R plain radiograph of the wrist · lateral projection · pediatric patient (female, age 12.4).

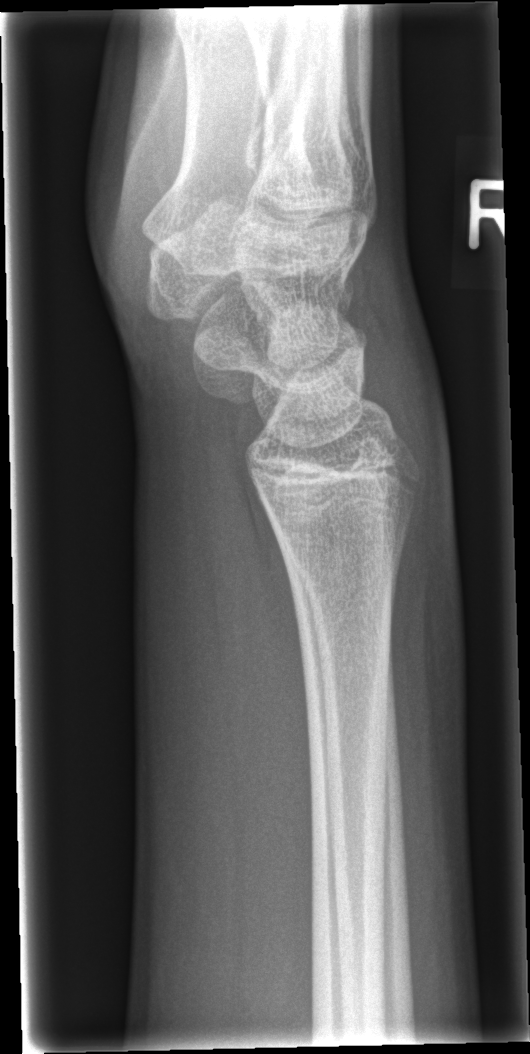

Fracture = none labeled